Left plain radiograph of the wrist, frontal projection —
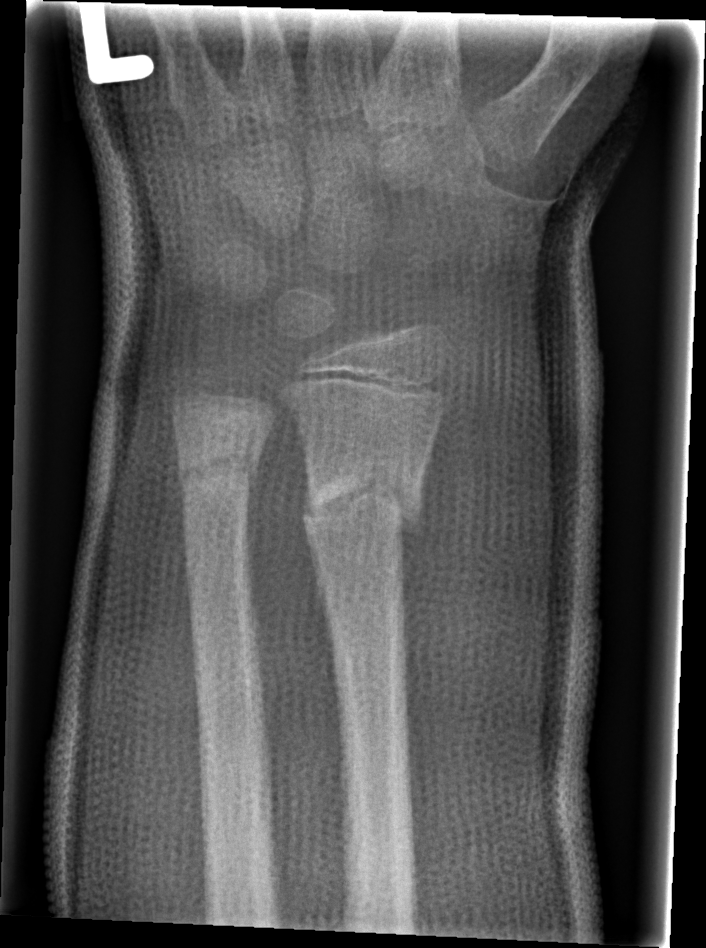
FINDINGS: (bounding boxes in image-pixel xyxy) AO/OTA classification: 23-M/3.1. Fractures — [295, 446, 428, 544], [174, 436, 265, 502].